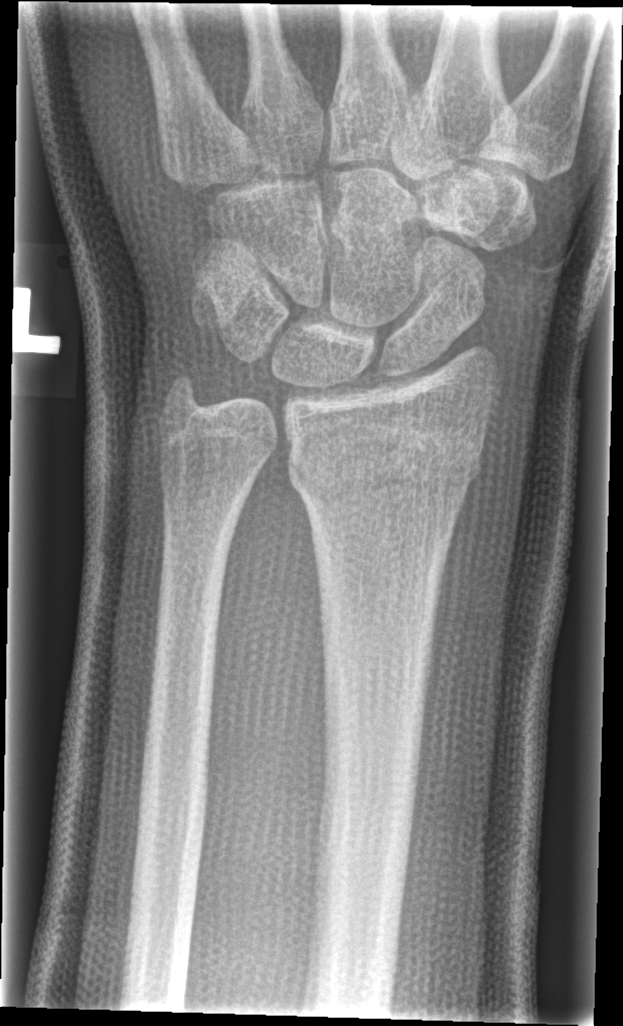 Left wrist X-ray; posteroanterior projection; girl, 17.3 yo; imaged through cast; image size 623x1026
• Fracture identified at [x1=286, y1=417, x2=490, y2=514].
• AO/OTA classification: 23r-M/3.1.